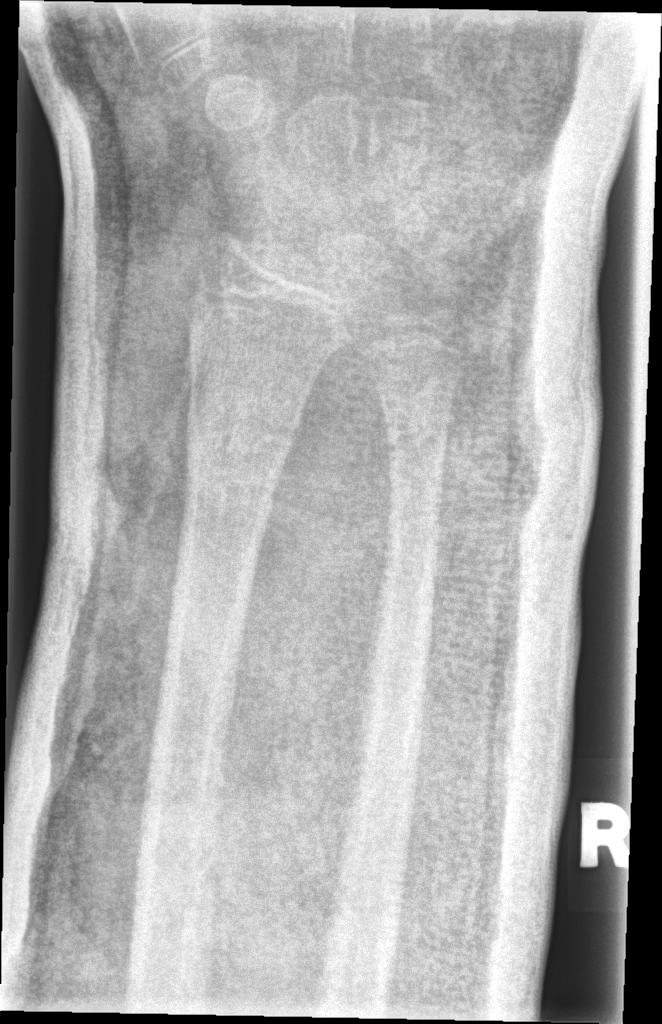

Right wrist pediatric wrist radiograph · frontal:
Bone fracture = (179, 388, 303, 499)